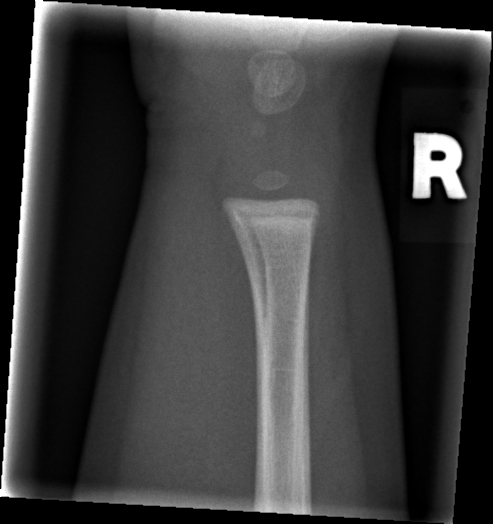
Lateral | right wrist XR | 1.9-year-old boy | initial study | 493x524:
Fx: none.